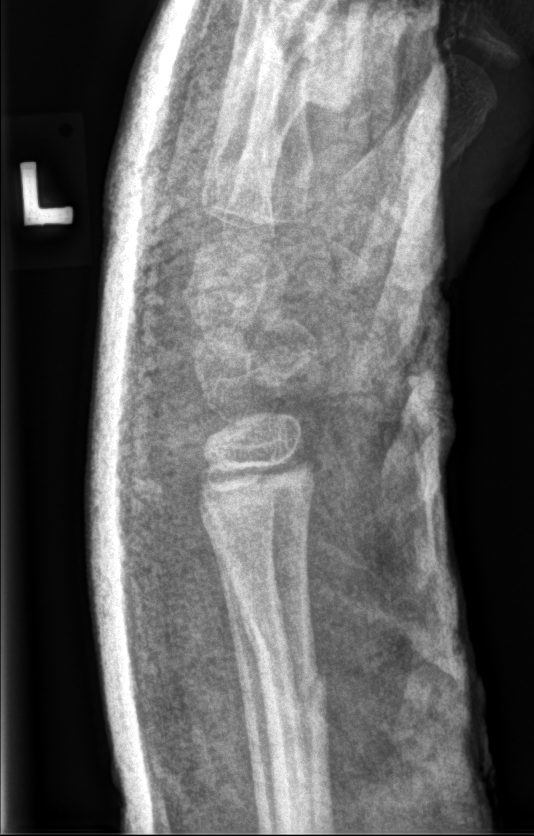

Left wrist X-ray · lateral projection · 8y M · in cast · detector: Siemens · image 76.9 mm wide:
{"fracture": "1 @ (232, 647, 334, 736)"}